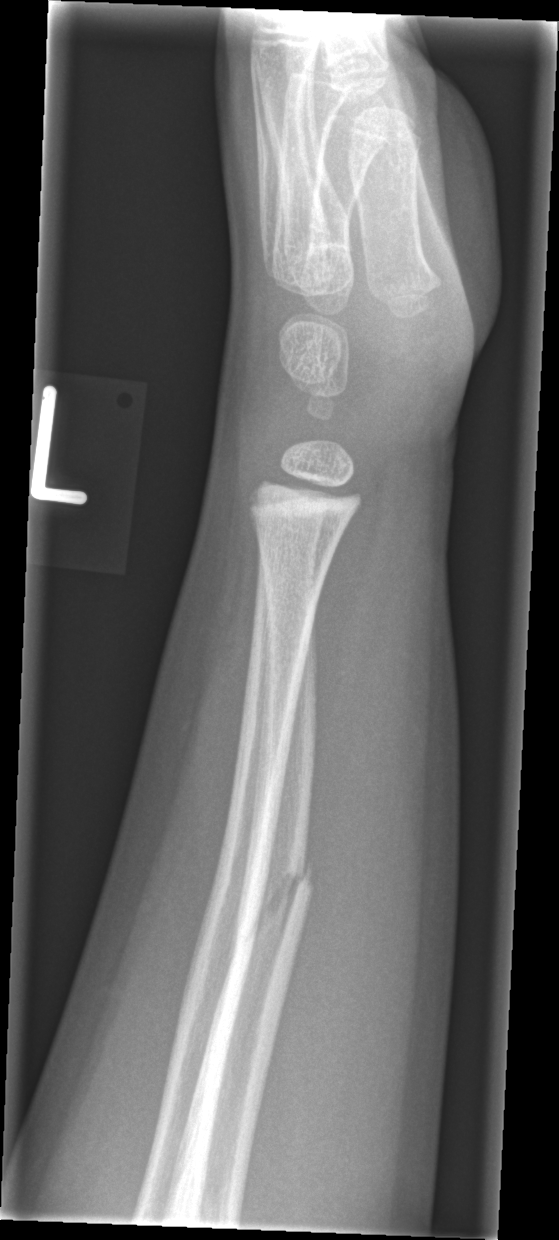 Left wrist plain film · lat projection · age 5.8 y, boy · 559 by 1240 pixels:
Boxes as x1,y1,x2,y2 (top-left / bottom-right, pixel units). Fracture: [x1=225, y1=850, x2=321, y2=975].